L wrist radiograph, posteroanterior projection, male, 15.3 yo, subsequent exam, detector: Siemens, 604 x 1426 px. 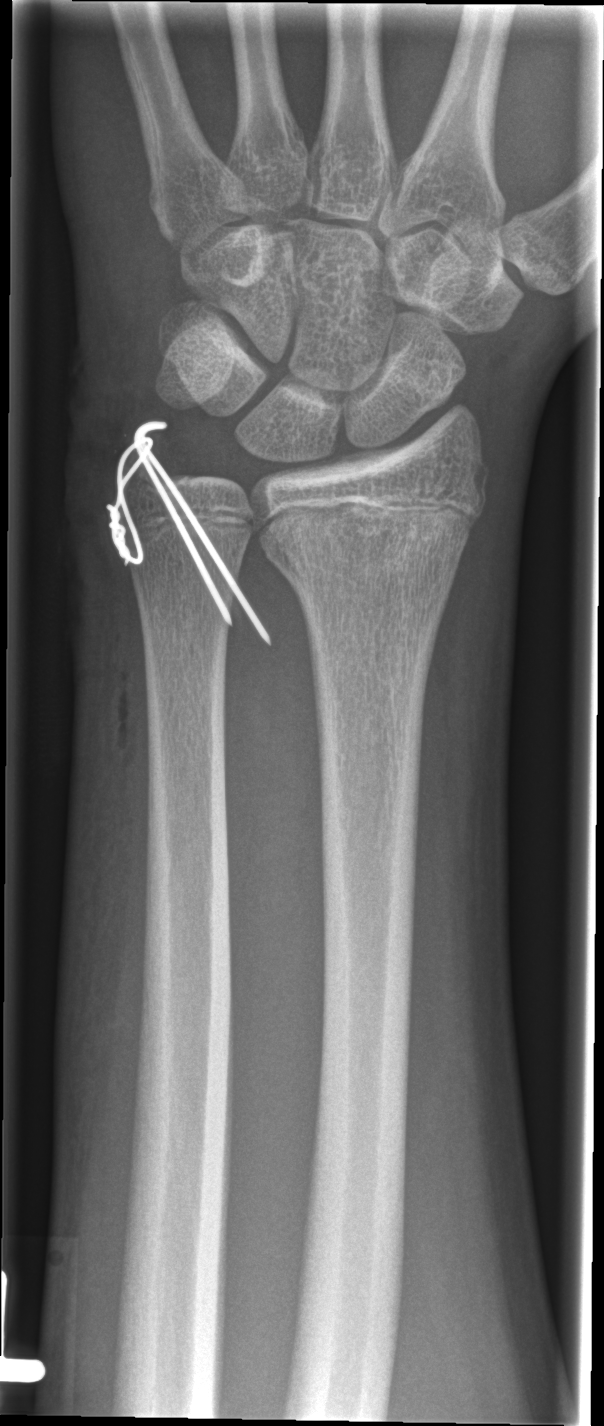

AO/OTA = 23r-M/2.1; 23u-E/7
bone fracture = [x1=248, y1=459, x2=494, y2=576]
metallic implant = [x1=103, y1=417, x2=273, y2=647]